Left wrist radiograph; lat projection; index exam; acquired on Siemens; 553 x 1222 px.
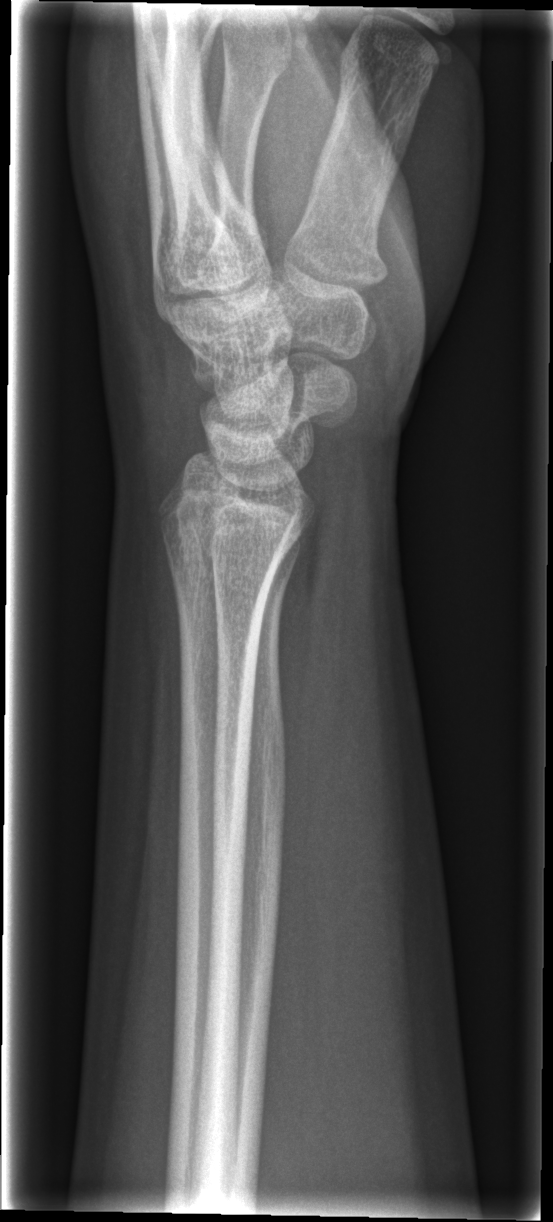

fracture: none labeled